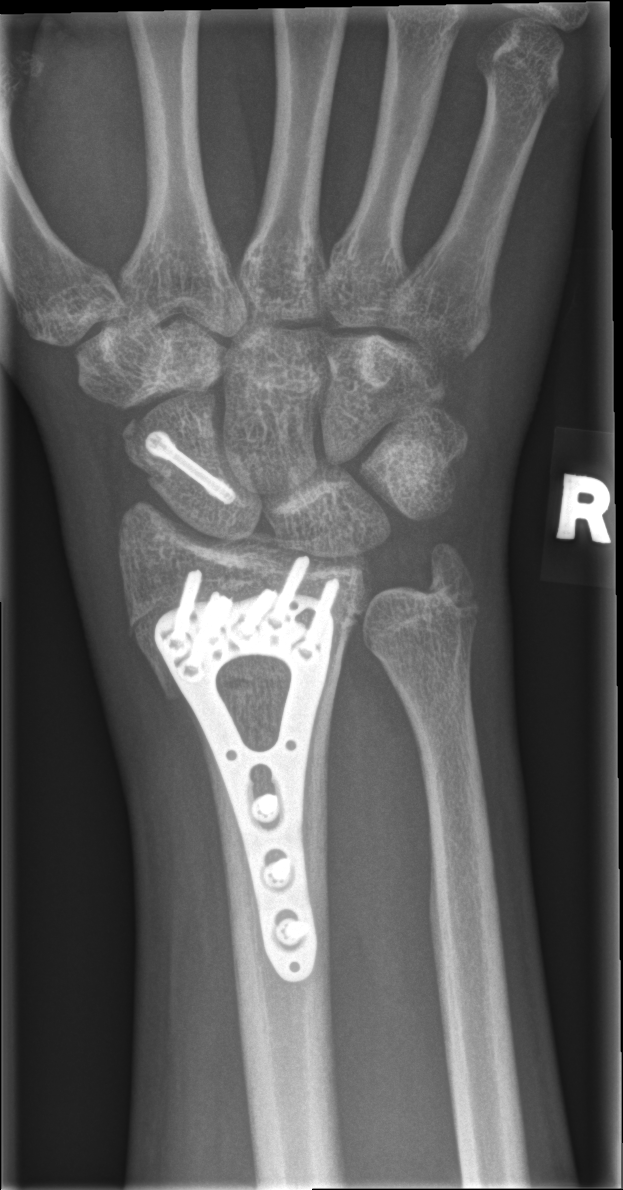

AP; R wrist X-ray; pediatric patient (male, age 16.5); subsequent exam:
Findings: Metallic hardware — [154, 553, 343, 982]; [139, 425, 242, 510]. Osteopenia. AO/OTA classification: 23r-M/3.1; 23u-E/7; 72B(b). Bone fracture: [144, 629, 353, 718], [119, 431, 236, 490], [417, 538, 484, 618].